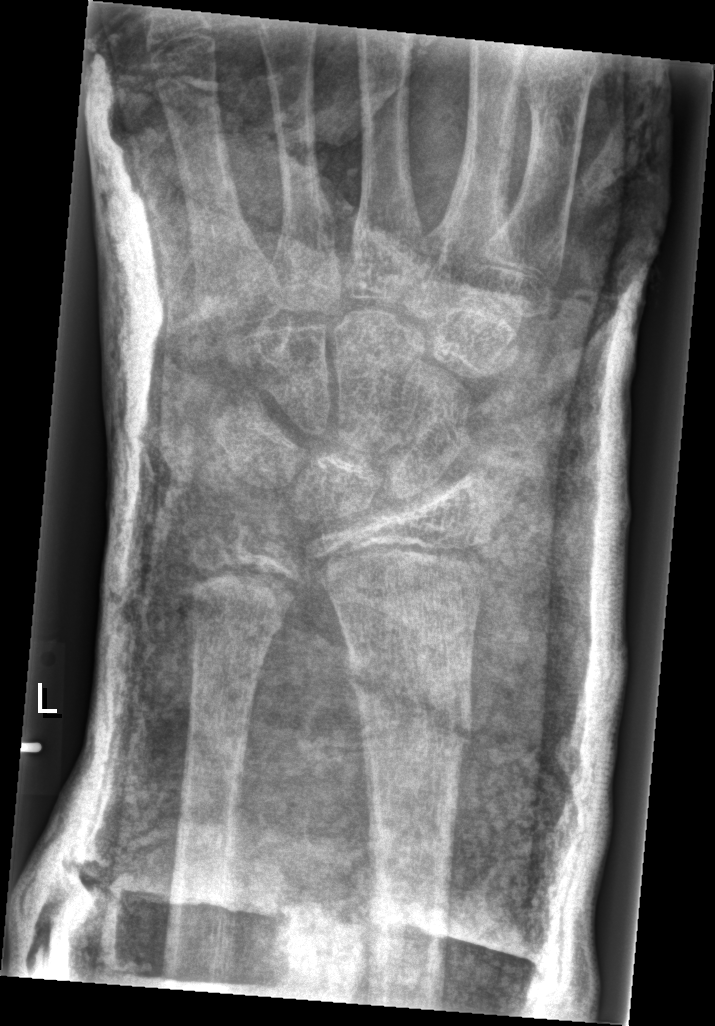

Left wrist plain film · posteroanterior · cast in situ · 103.0 mm image width · 715 x 1026 px:
Fractures — bbox(340, 639, 475, 759), bbox(183, 582, 290, 653).
AO code 23r-M/3.1; 23u-M/2.1.